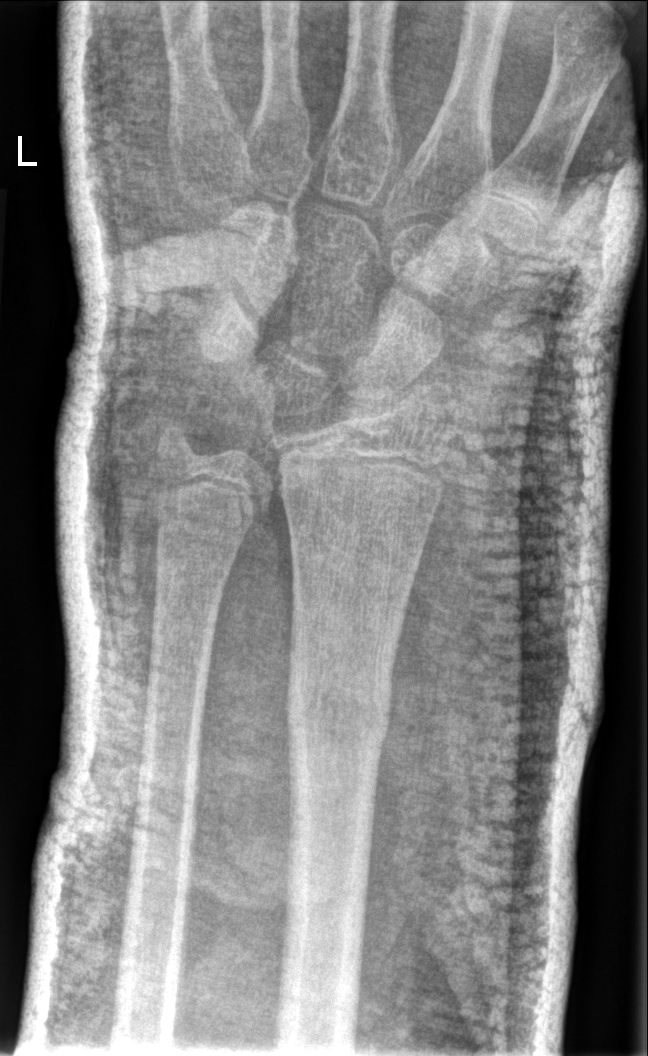 Frontal view; Lt wrist plain film; 11.4y M; imaged through cast —
- Boxes as x1,y1,x2,y2 (top-left / bottom-right, pixel units).
- Fracture: [281, 659, 397, 757].
- AO/OTA classification: 22r-D/2.1.